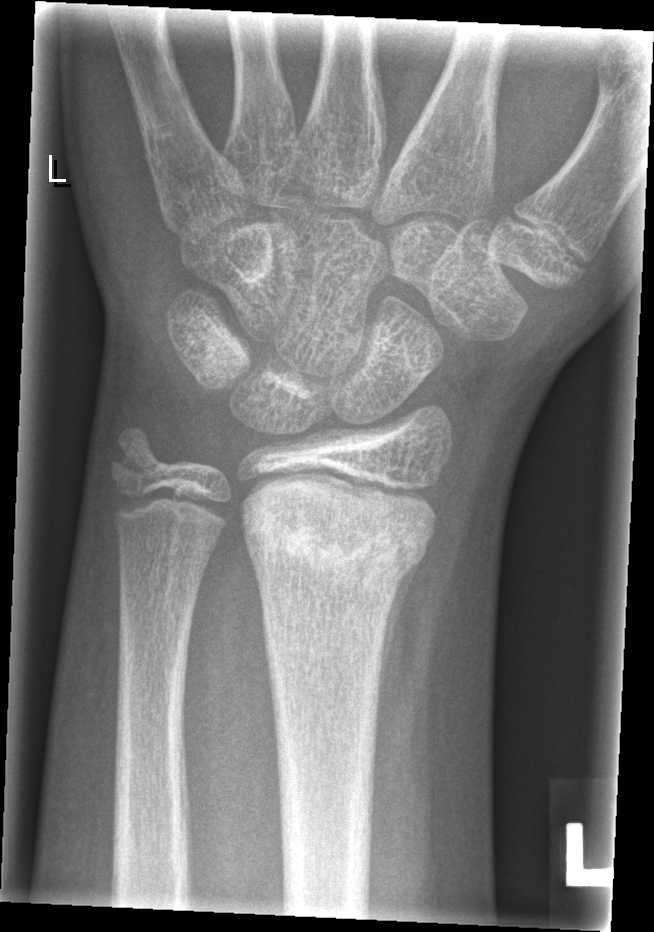 Left wrist XR · PA/AP · male, 12.3 yo · 654 x 932 px
- Periosteal new bone: 377,553,427,720.
- Fx identified at 239,484,439,604 | 102,423,176,501.
- Fracture classified AO/OTA 23r-M/2.1; 23u-E/7.
- Osteopenia.